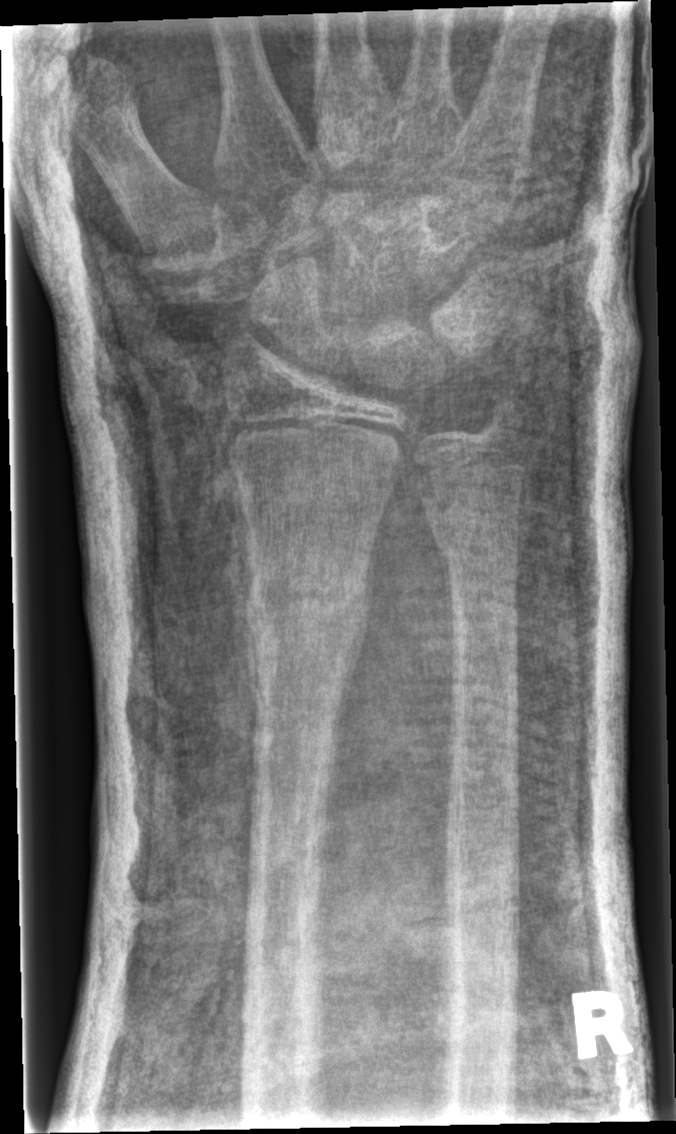

AP projection; right wrist plain radiograph of the wrist; 11.2y F
  fracture: 3 @ [241, 564, 374, 663] [428, 508, 524, 566] [479, 382, 530, 436]
  ao: 23-M/2.1; 23u-E/7